Lat; right wrist radiograph; 7.1-year-old female.

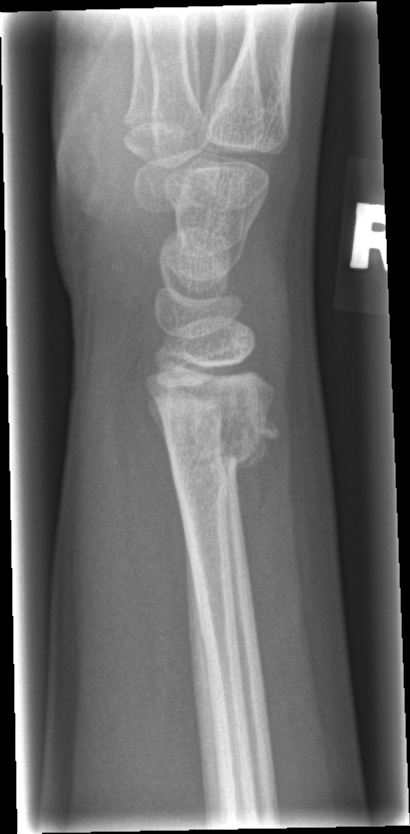

Fx: <144,390>-<284,514>
AO/OTA: 23-M/3.1